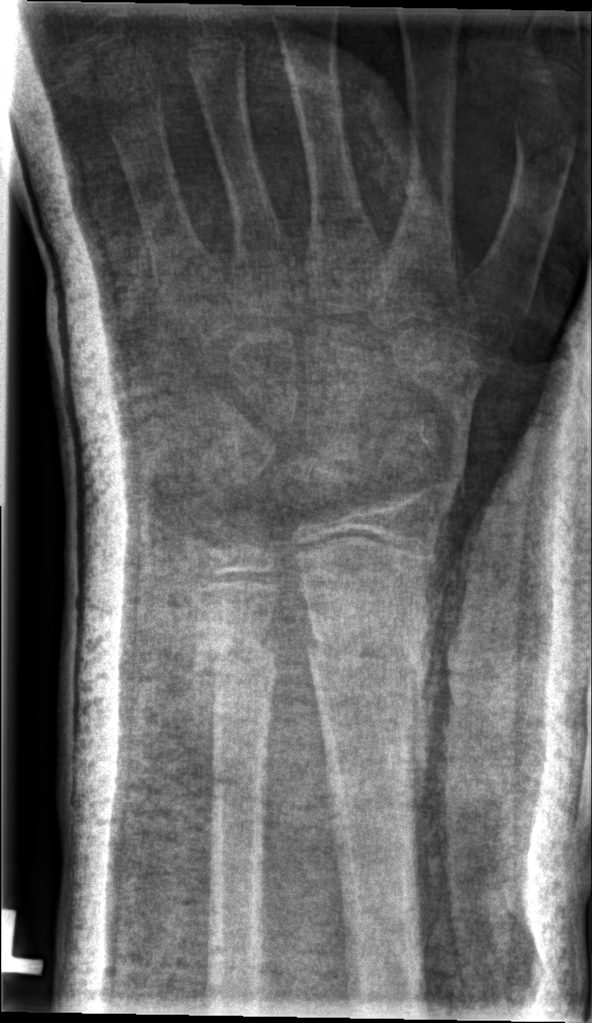
Frontal projection; left wrist radiograph; follow-up study; cast in situ; acquired on Siemens; image width 85.2 mm
FINDINGS — Fracture: 293 607 441 709; 188 614 284 686.